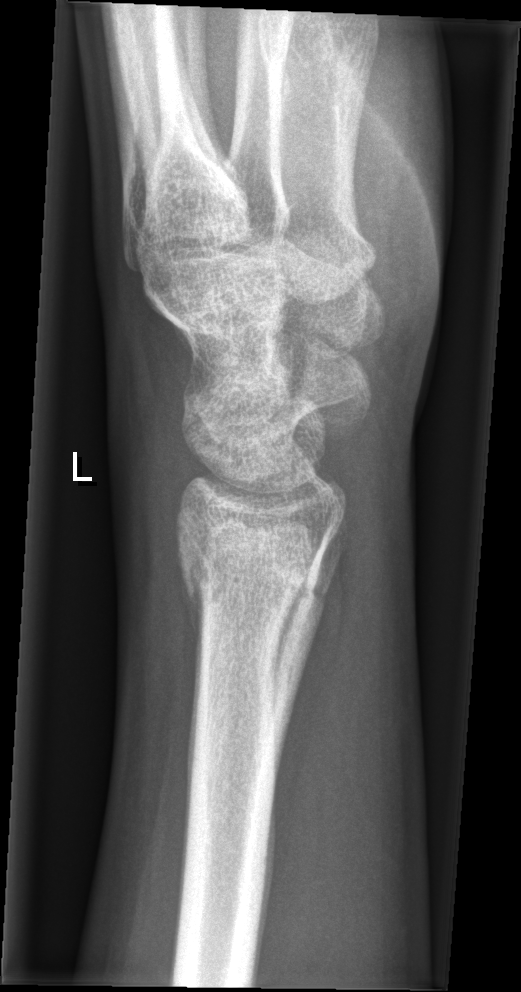

L pediatric wrist radiograph; lat view; 18-year-old boy
(pixel coordinates, top-left origin, xyxy)
fracture: (179, 561, 333, 617)
osteopenia: present
periosteal reaction: 1 @ (174, 553, 205, 947)